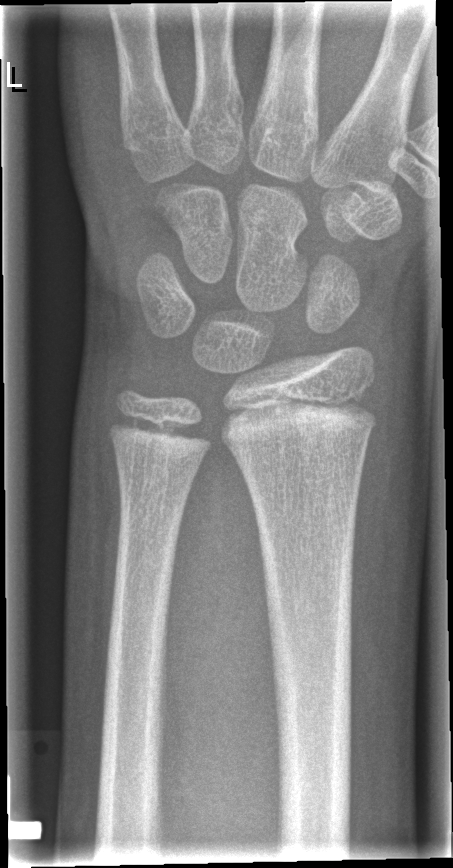 L plain radiograph of the wrist, frontal projection, 9.8-year-old male, index exam, Siemens
Fracture = none labeled